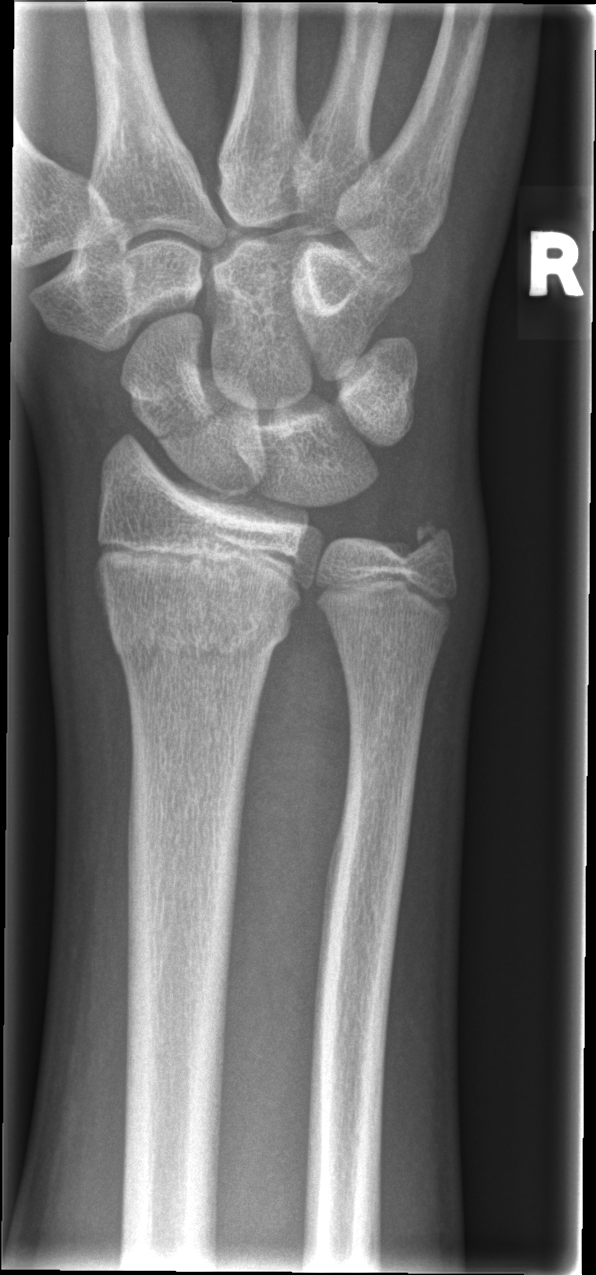
Rt plain radiograph of the wrist | frontal | male, 14.1 yo:
(pixel coordinates, top-left origin, xyxy)
fracture: 3 @ (left=97, top=572, right=299, bottom=685); (left=146, top=369, right=243, bottom=454); (left=393, top=515, right=459, bottom=573)
AO code: 23r-M/3.1; 23u-E/7; 72B.(b)